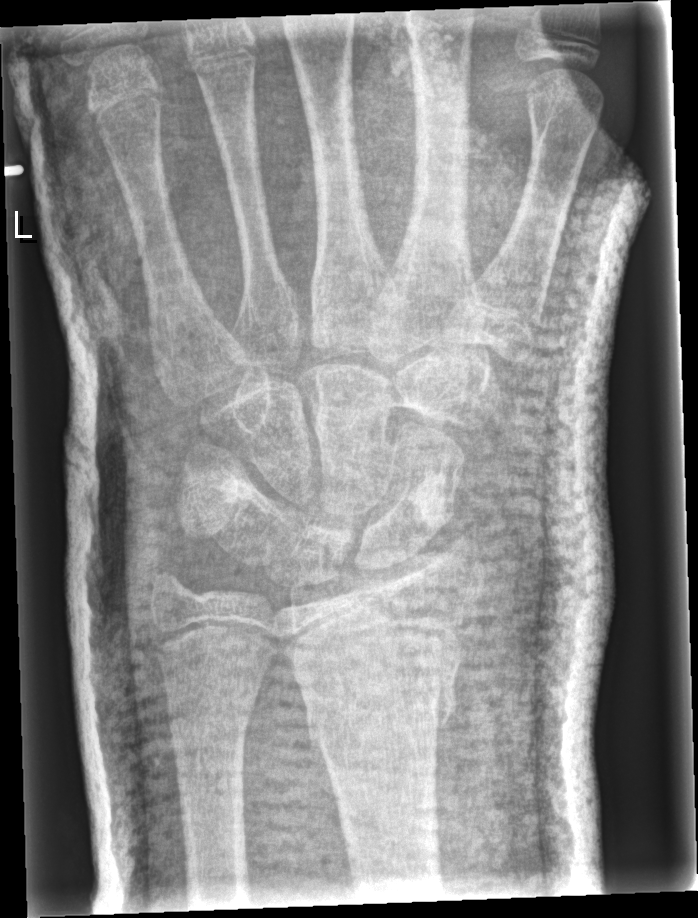
Left wrist XR; PA; Siemens; image 100.5 mm wide:
fracture: 1 @ (286, 622, 467, 751)
bonelesion: 1 @ (408, 471, 449, 532)
ao: 23r-M/3.1; 23u-M/2.1